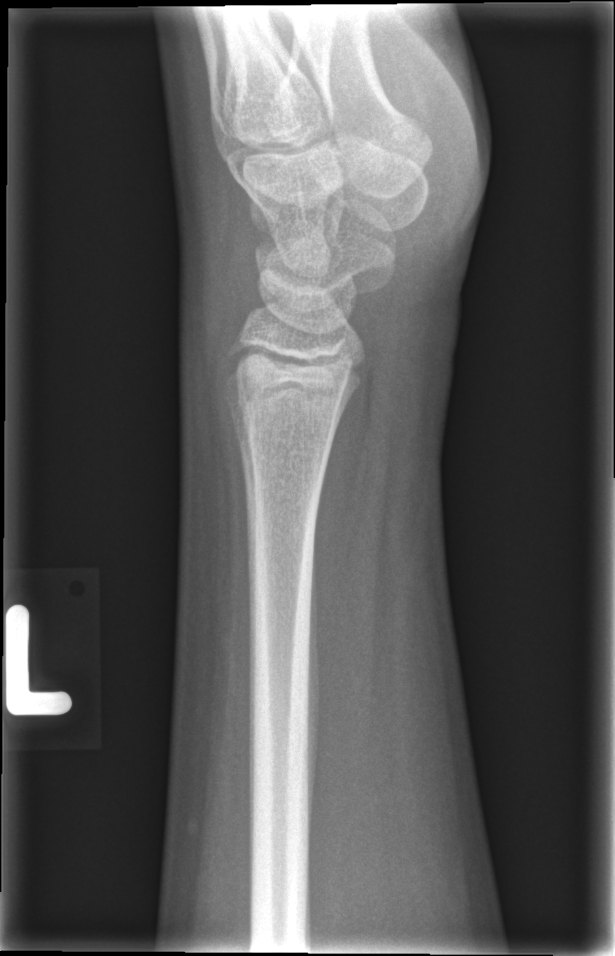
Lt wrist X-ray | lat view | acquired on Siemens:
No fracture bounding box.